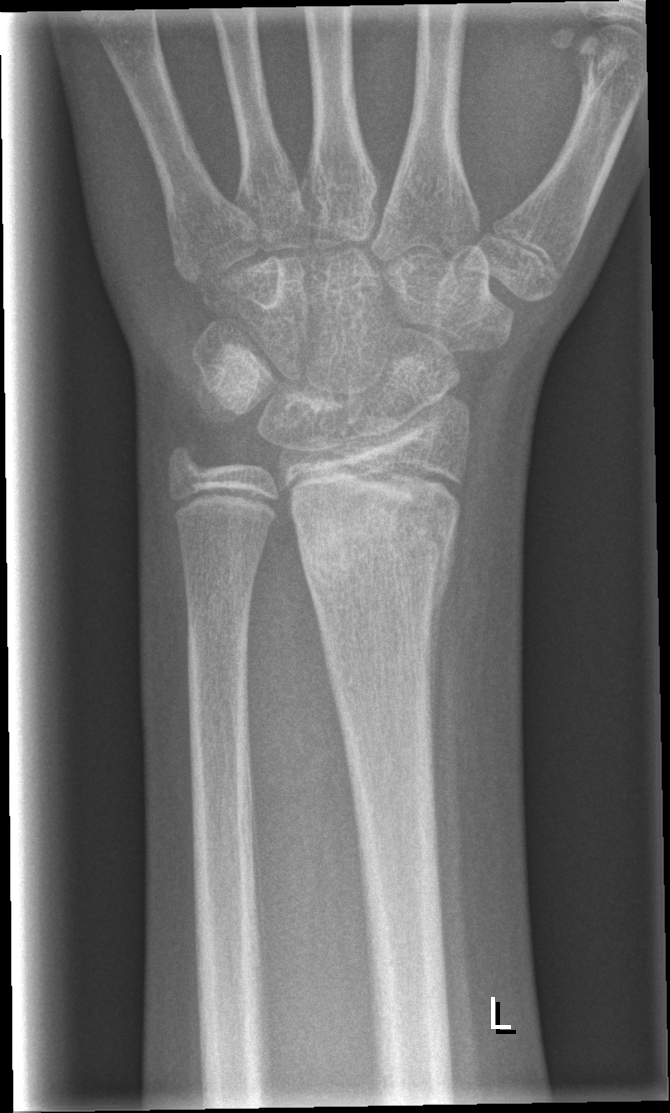

Posteroanterior · left wrist X-ray · female, 12.1 yo —
{
  "_coords": "coordinates are [x1, y1, x2, y2] in image pixels",
  "fracture": "1 @ bbox(292, 489, 459, 602)",
  "periostealreaction": "bbox(424, 517, 456, 744)"
}